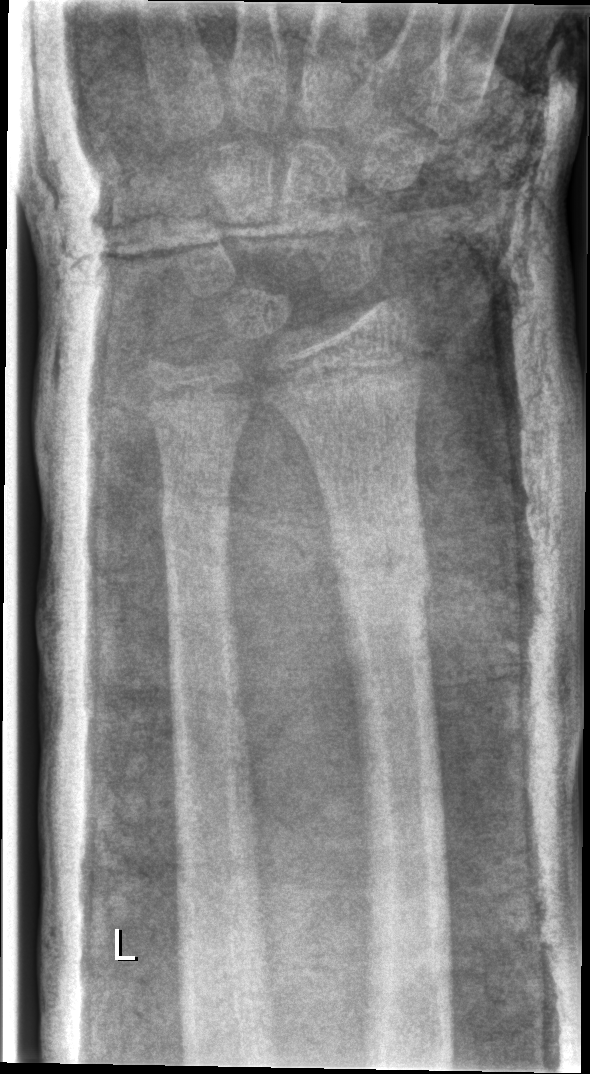

Left wrist X-ray · AP view · boy, 10 yo · cast in situ.
Q: What is the AO/OTA classification?
A: Fracture classified AO/OTA 23r-M/3.1; 23u-M/2.1
Q: Locate any fractures.
A: Fracture: 327,528,437,656 | 155,490,238,562